Frontal · right wrist plain film —

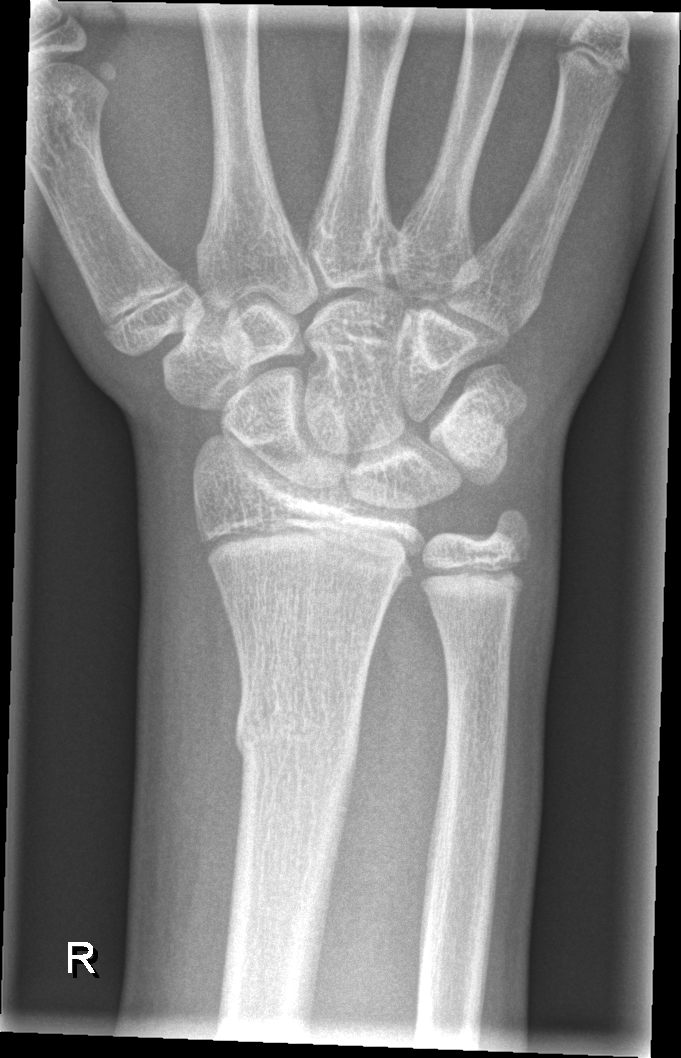

One fracture at (left=233, top=691, right=364, bottom=785).